L wrist plain film; frontal projection; boy, 13 yo; findings marked uncertain by the reading radiologist; image width 69.0 mm:

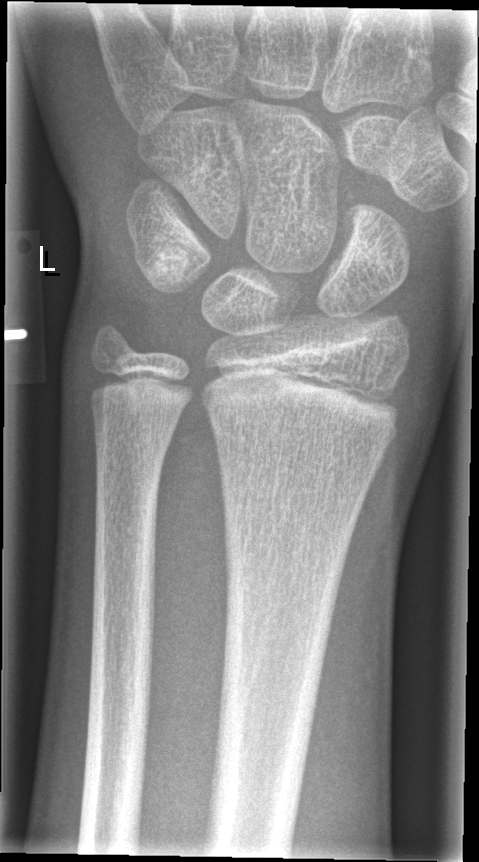
Fracture: none labeled.